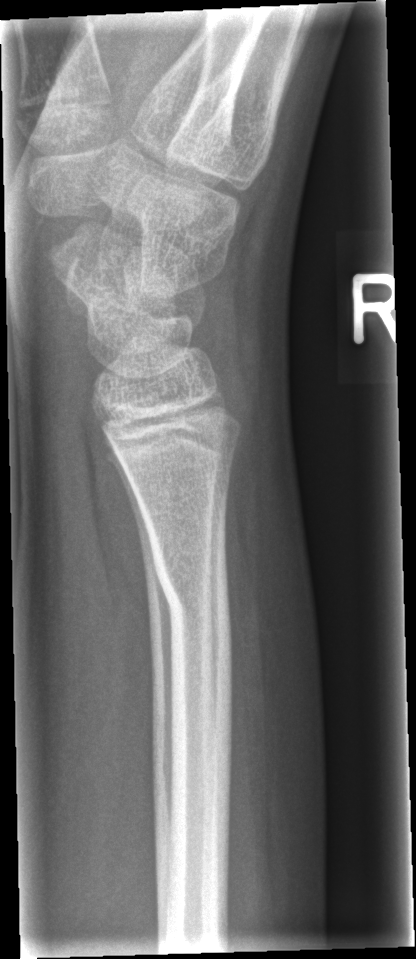
Rt wrist XR, lat view, 11.9y M, index exam, image width 59.9 mm, 416 by 959 pixels
- Fx — 151 554 235 631.